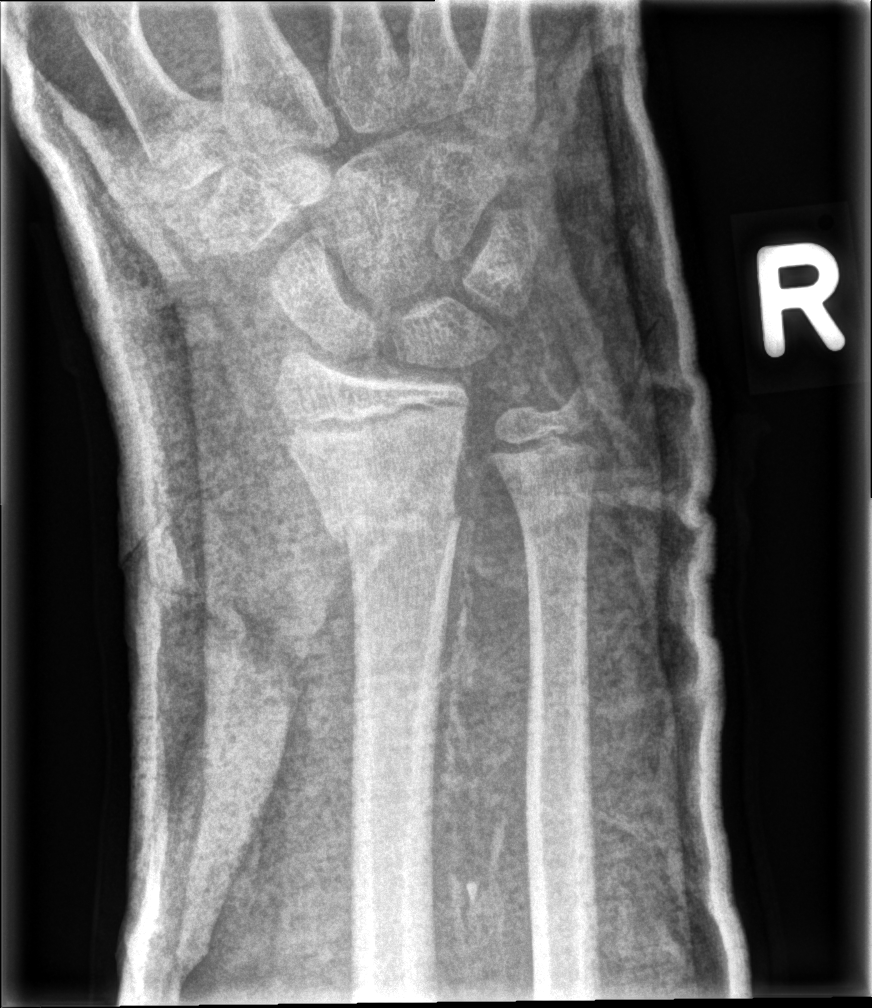

Frontal view, R wrist XR, male, 10.5 yo, image size 872x1008.
  fracture: 1 @ <318,485>-<466,560>